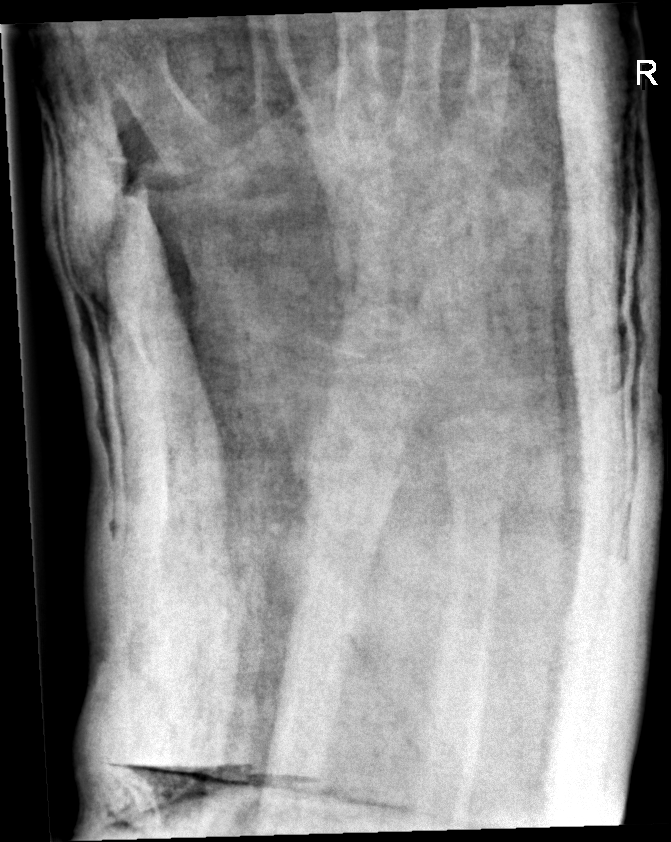
Rt wrist XR | frontal projection | age 5.5 y, female.
* Bounding boxes in image-pixel xyxy.
* One fracture at <291,423>-<412,515>.